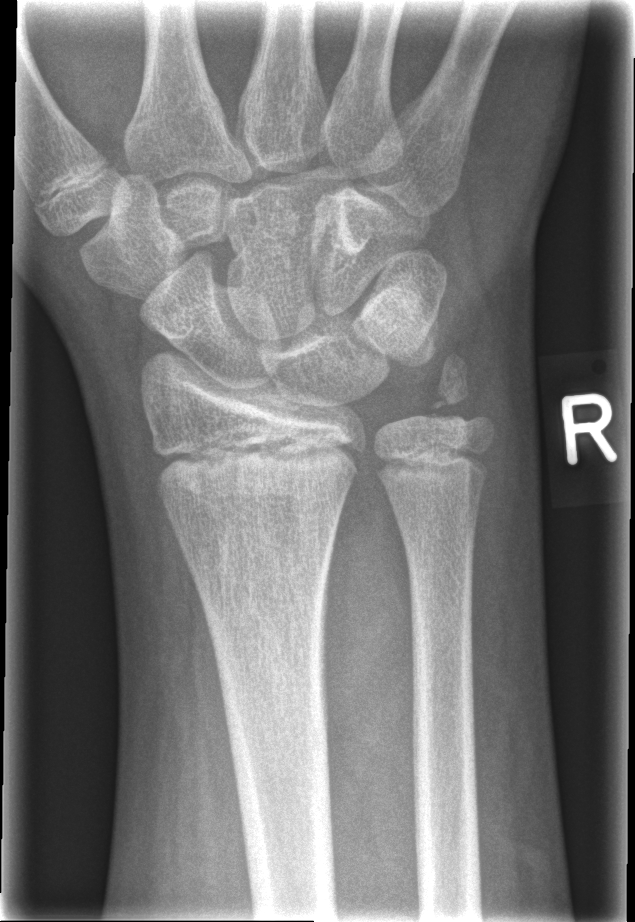 Right wrist radiograph | posteroanterior projection | image 91.4 mm wide:
{"_coords": "pixel coordinates, top-left origin, xyxy", "fracture": "2 @ [x1=155, y1=447, x2=367, y2=501] [x1=420, y1=351, x2=473, y2=425]"}